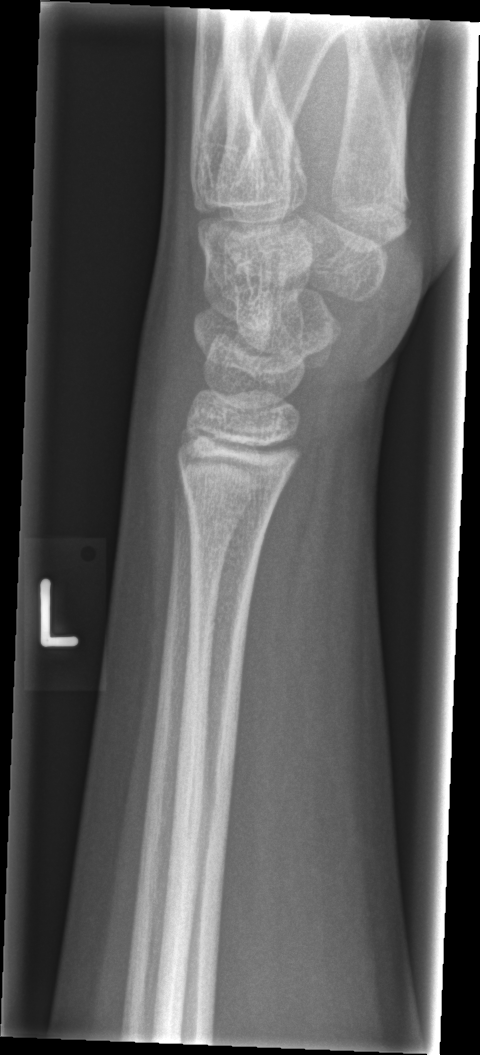

Left wrist plain film; lat view:
{
  "fracture": "none labeled"
}